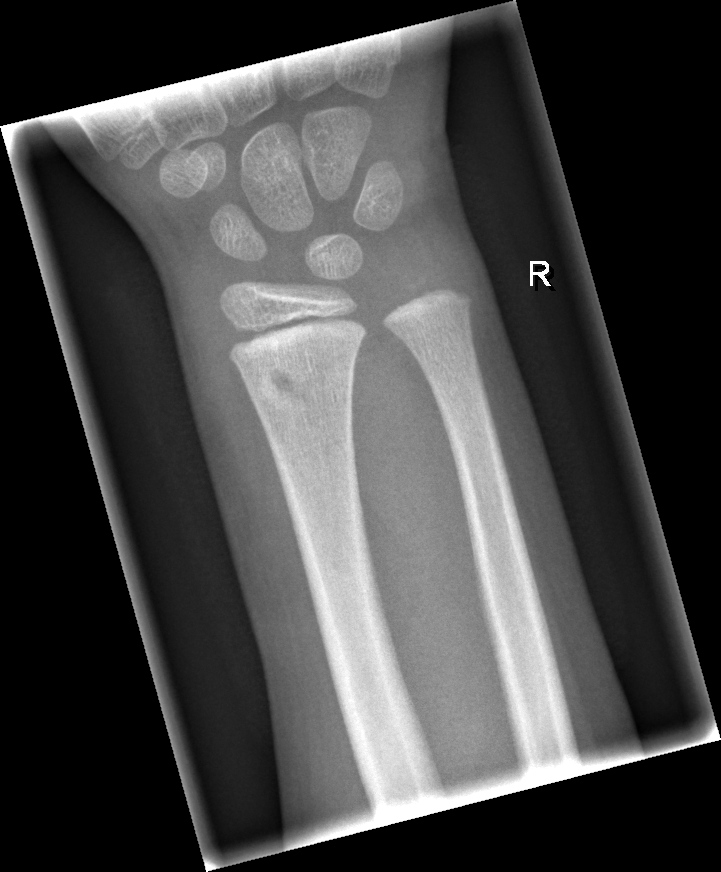
Posteroanterior view; right wrist X-ray; 6.6-year-old girl; 721 by 872 pixels —
One soft-tissue swelling at [x1=169, y1=253, x2=298, y2=594].
No Fx annotated.
Osseous anomaly: [x1=239, y1=351, x2=358, y2=434].